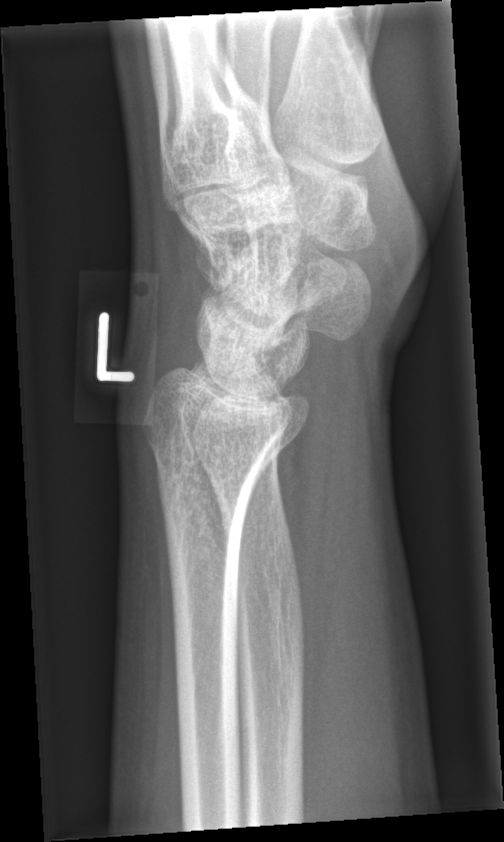 Lat view · left wrist pediatric wrist radiograph · 504 by 842 pixels.
fracture: none labeled